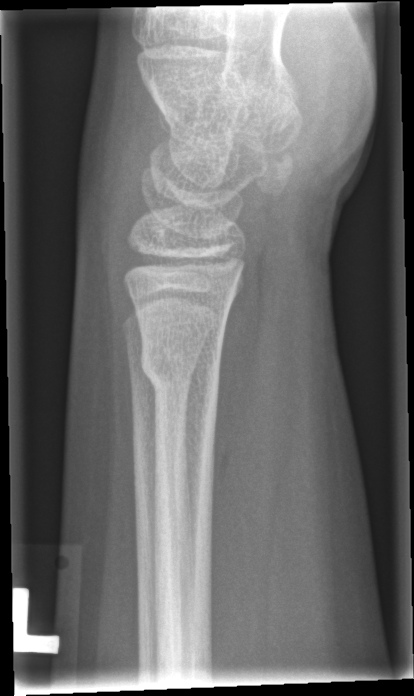
L wrist X-ray, lateral projection, female, 9.4 yo, index exam
FINDINGS — Bone fracture identified at 137 343 222 392.